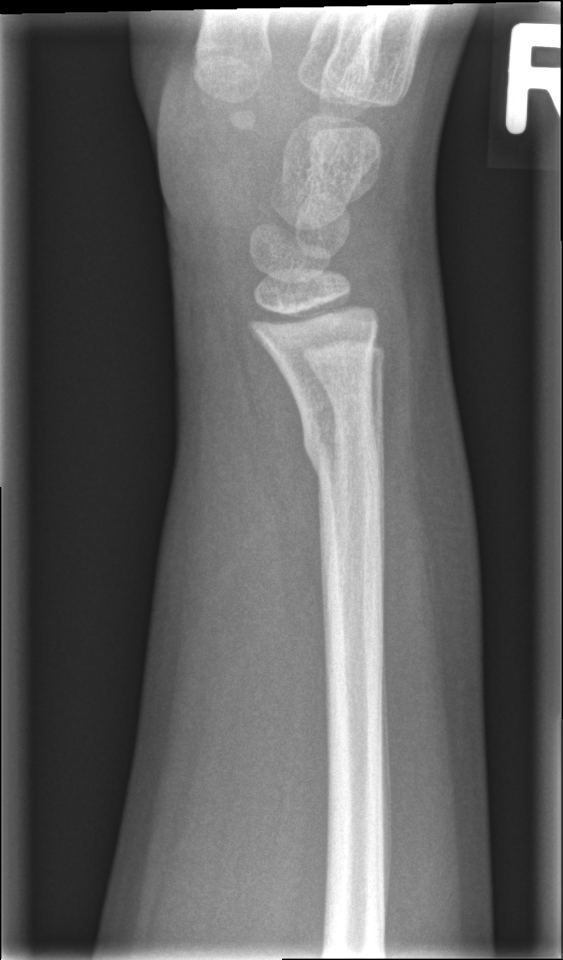 Right wrist plain film, lat, 7.2-year-old male, 81.1 mm image width —
Bone fracture — (left=296, top=405, right=393, bottom=497).